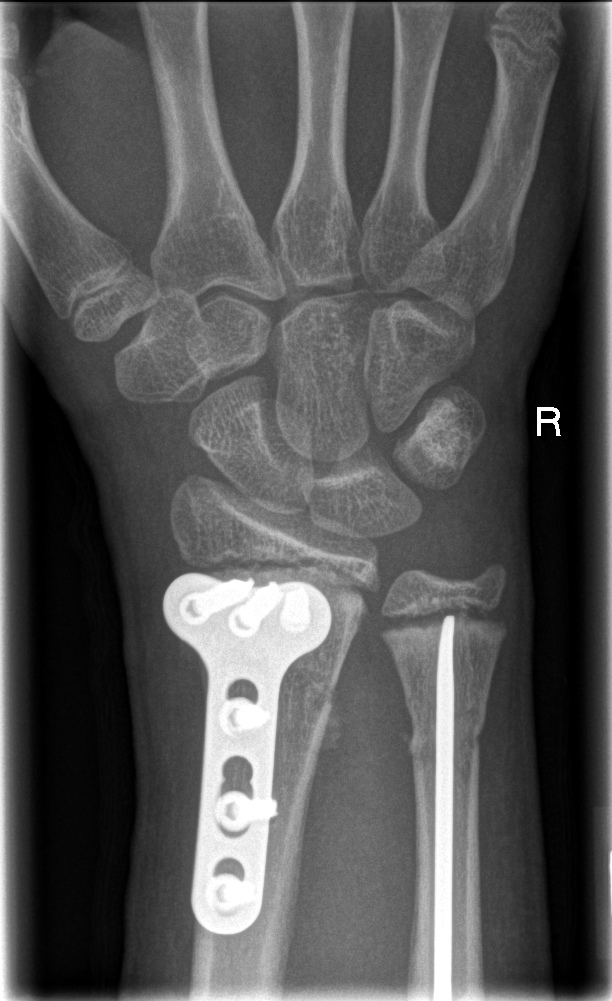 PA/AP · R wrist plain film · 15.5-year-old boy · Siemens · 612x1001:
FINDINGS: AO code 23-M/3.1. Two metallic implants at 159,569,333,935
  432,610,456,1001. Bone fracture identified at 279,647,348,733
  403,708,492,768.